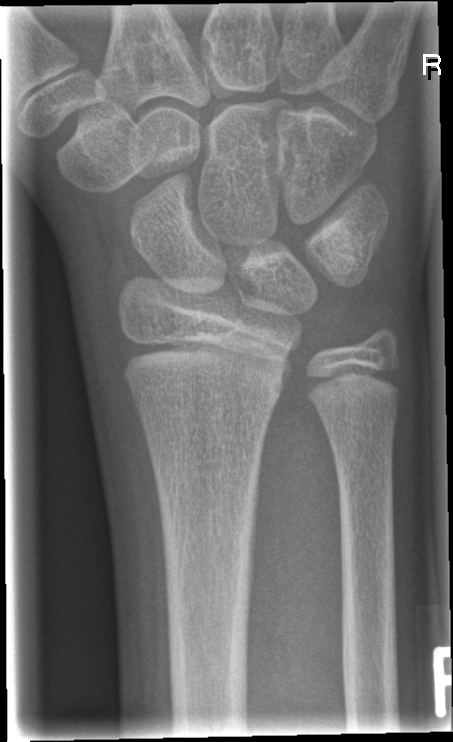

PA/AP projection | Rt plain radiograph of the wrist | age 10.7 y, girl | image 65.2 mm wide.
No fracture annotation.